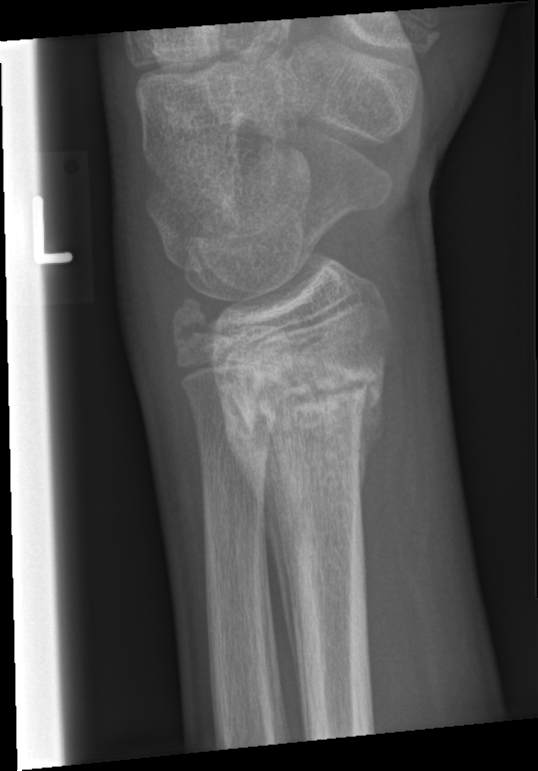
L wrist radiograph; lateral projection; 14.5-year-old male; 538 x 771 px —
(pixel coordinates, top-left origin, xyxy)
AO classification = 23r-M/3.1; 23u-E/7
Fx = <213,343>-<387,429>; <169,295>-<214,353>
Periosteal reaction = 2 @ <215,374>-<304,701> <358,384>-<388,514>